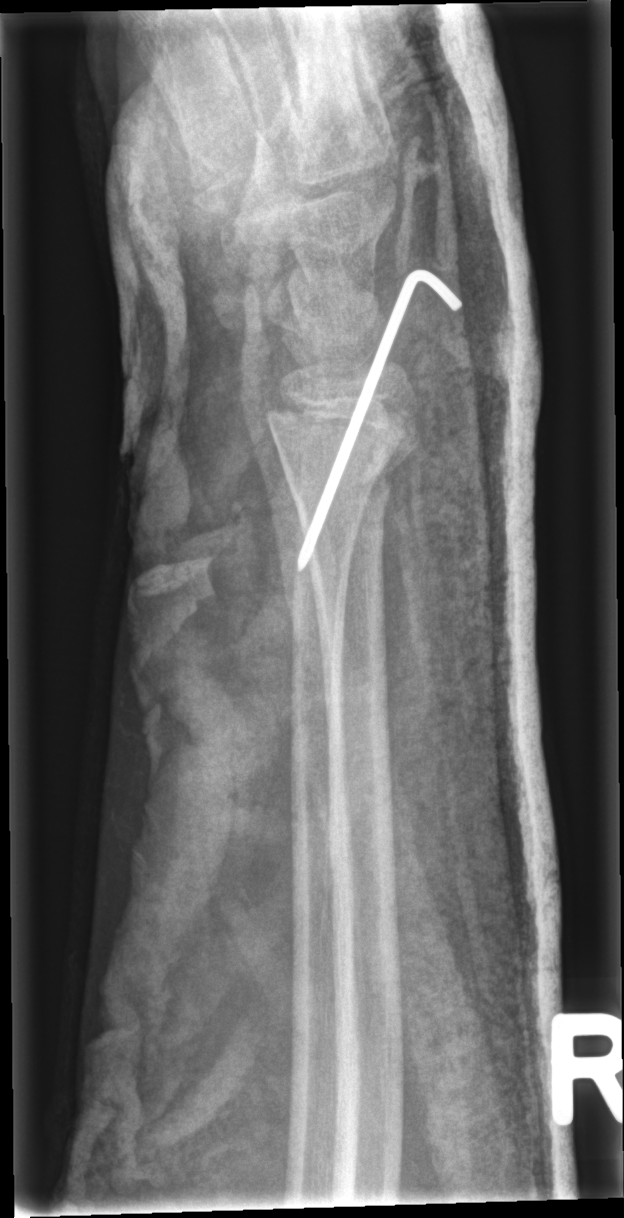

R pediatric wrist radiograph; lateral; age 10.4 y, female; imaged through cast; image size 624x1218.
FINDINGS: AO code 23r-E/2.1; 23u-E/7. Metallic hardware identified at 292 264 464 574. Fx: 272 391 421 492.